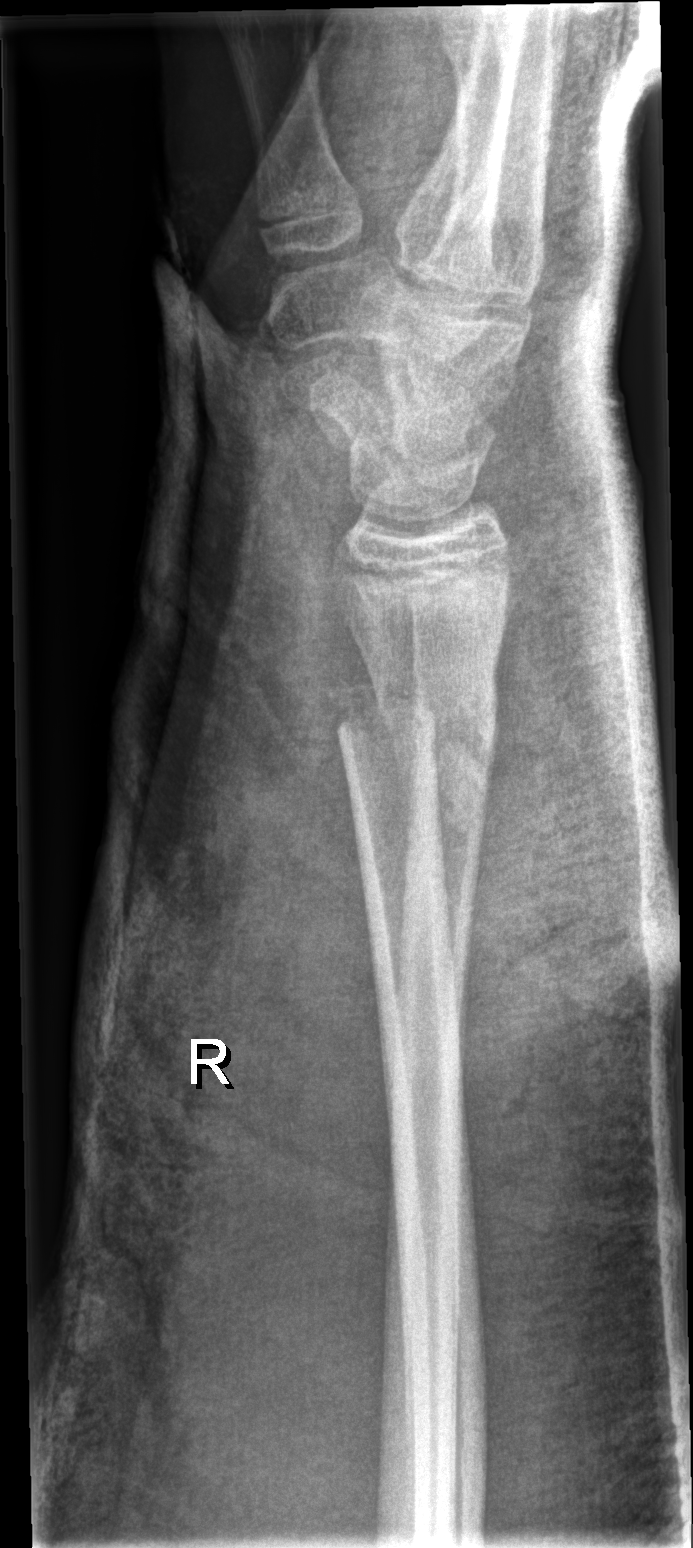

Lat view · R wrist plain film · pediatric patient (boy, age 14.1) · in cast.
(pixel coordinates, top-left origin, xyxy)
Q: Locate any fractures.
A: One bone fracture at [x1=333, y1=676, x2=501, y2=787]
Q: AO code?
A: Fracture classified AO/OTA 23-M/3.1; 23u-E/7